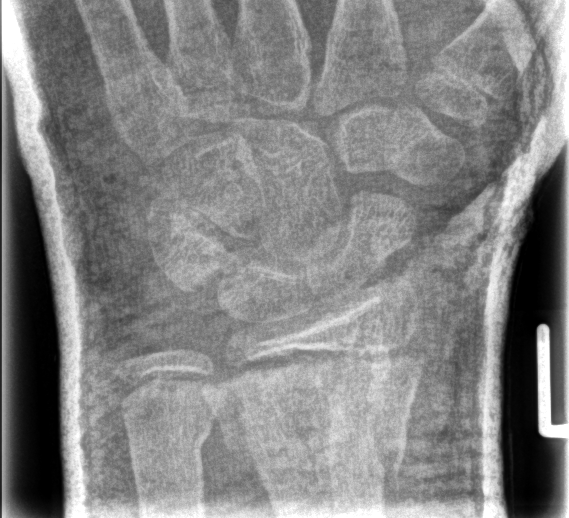

AP · left wrist plain radiograph of the wrist · age 11.6 y, boy · subsequent exam · in cast · 569 by 518 pixels:
fracture: 197,337,423,490 | 126,424,215,464
ao: 23r-E/2.1; 23u-M/2.1